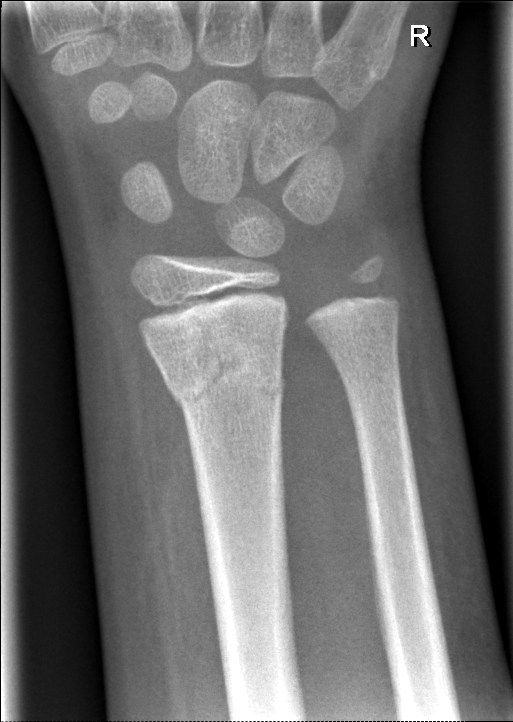
Rt wrist XR | AP | pediatric patient (boy, age 8.6) —
  # pixel coordinates, top-left origin, xyxy
  fracture: bbox(162, 329, 289, 416)